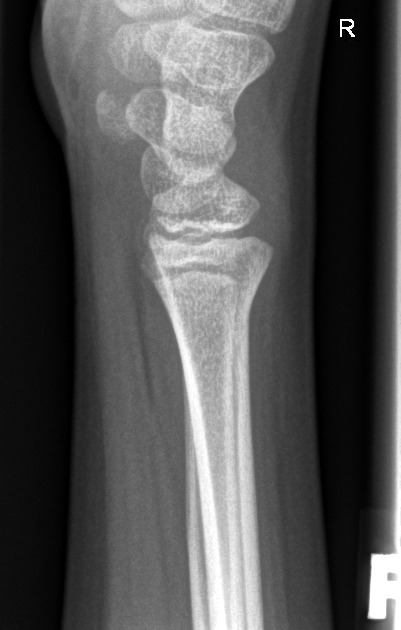

Lat view | Rt wrist X-ray:
Bone fracture identified at 152 266 271 346.
AO code 23r-M/2.1.